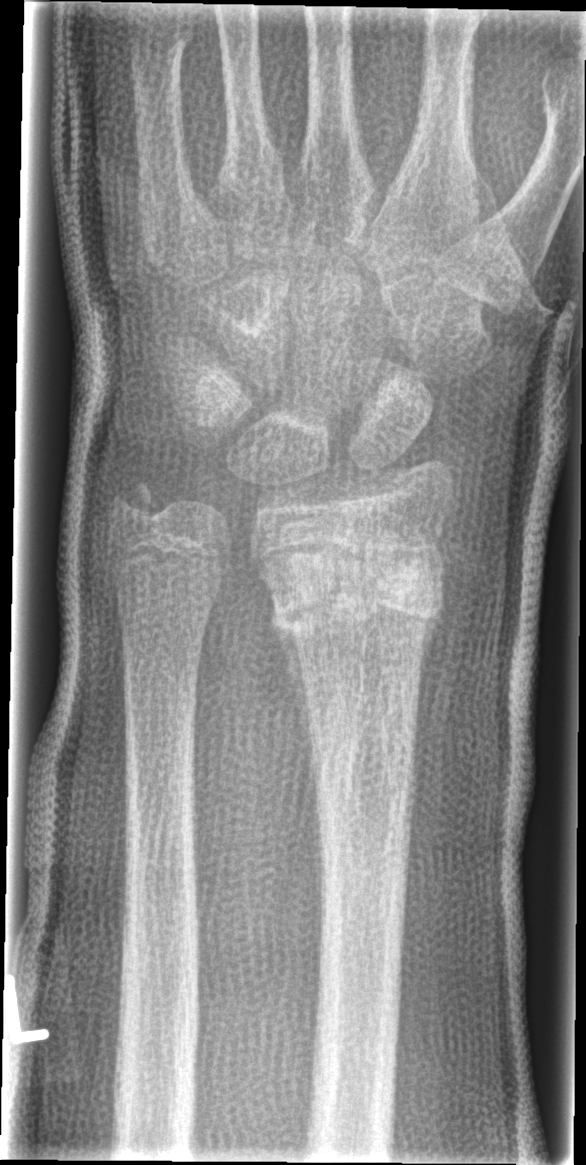
Left wrist pediatric wrist radiograph, PA/AP view, pediatric patient (boy, age 12.2), in cast
(boxes as x1,y1,x2,y2 (top-left / bottom-right, pixel units))
Q: What is the AO/OTA classification?
A: AO code 23r-M/3.1; 23u-E/7
Q: Locate any fractures.
A: Bone fractures — <267,532>-<449,643> <102,474>-<165,530>
Q: Locate any periosteal reaction.
A: Periosteal new bone: <285,636>-<318,766>